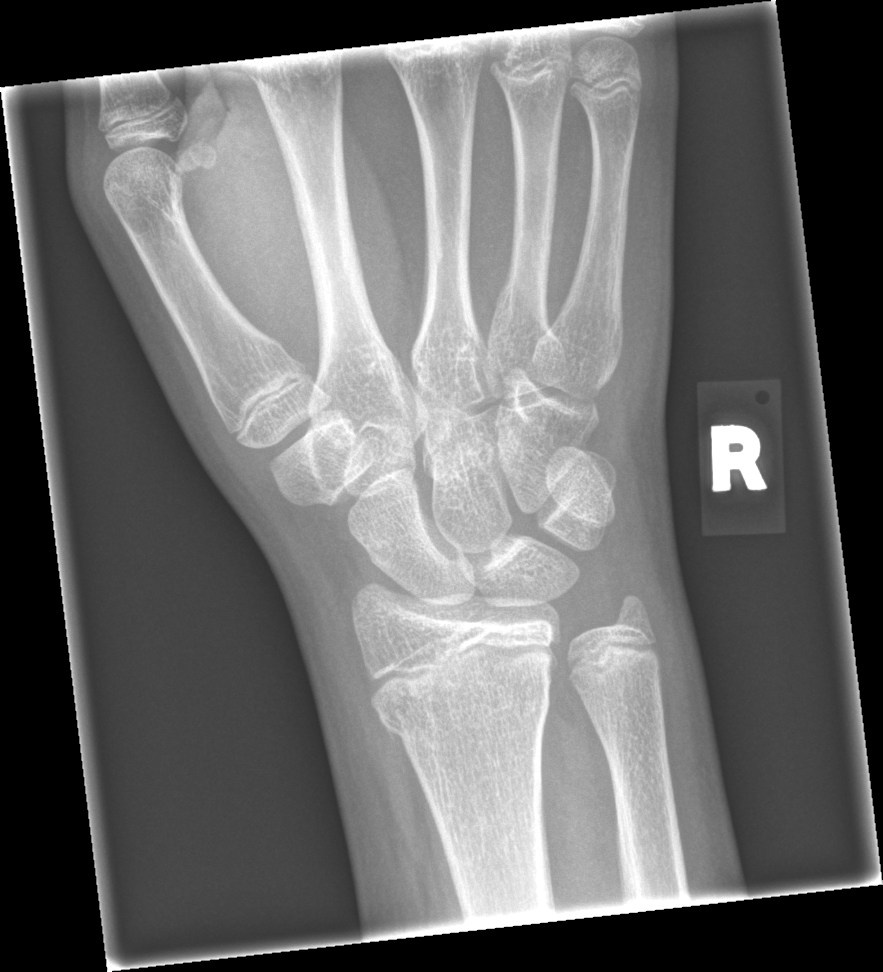

Right wrist radiograph, AP, male, 15.4 yo, subsequent exam —
• Coordinates are [x1, y1, x2, y2] in image pixels.
• Fracture — [369, 641, 555, 739].
• Fracture classified AO/OTA 23r-M/3.1.